Left wrist radiograph · posteroanterior · image size 541x1430. 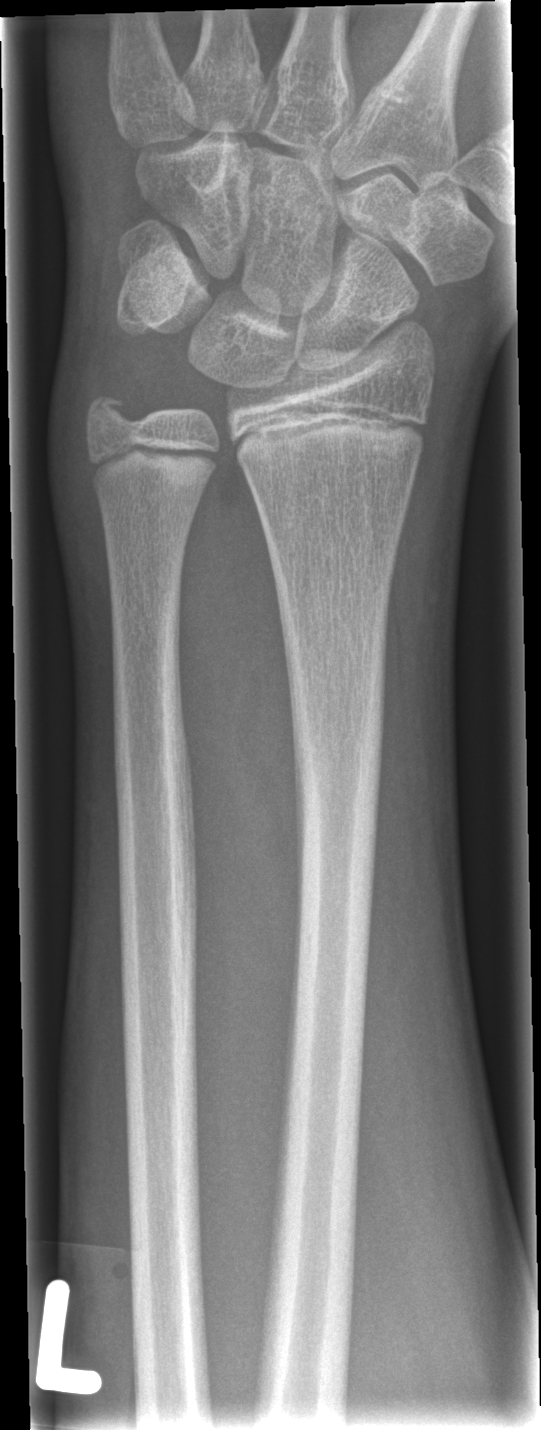

• Boxes as x1,y1,x2,y2 (top-left / bottom-right, pixel units).
• Fracture identified at 83,383,139,439.
• AO/OTA classification: 23u-E/7.